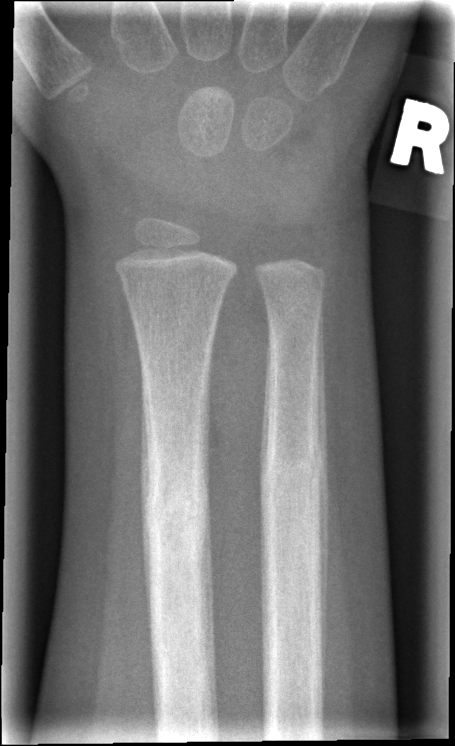 Rt wrist XR; PA; 3.3-year-old boy; subsequent exam
Pixel coordinates, top-left origin, xyxy. One periosteal thickening at [316, 300, 332, 687]. Fracture classified AO/OTA 22-D/2.1. Fx — [142, 469, 214, 574] [259, 435, 326, 529]. Osteopenia.